Rt pediatric wrist radiograph | posteroanterior projection | 6y M —
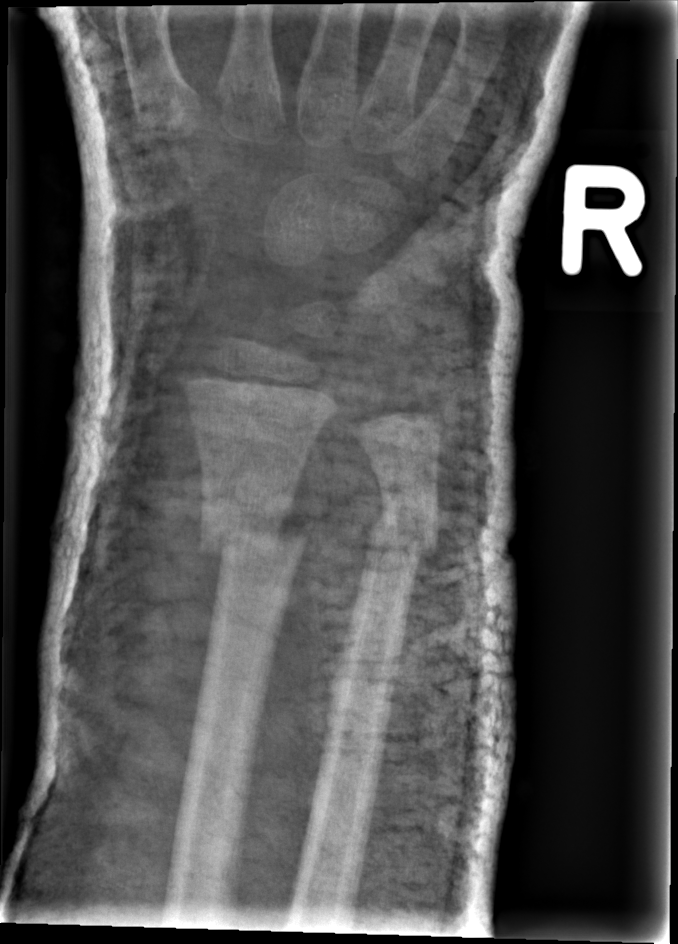
Q: Is there a fracture?
A: Fracture: [x1=190, y1=491, x2=310, y2=590] [x1=354, y1=499, x2=438, y2=571]